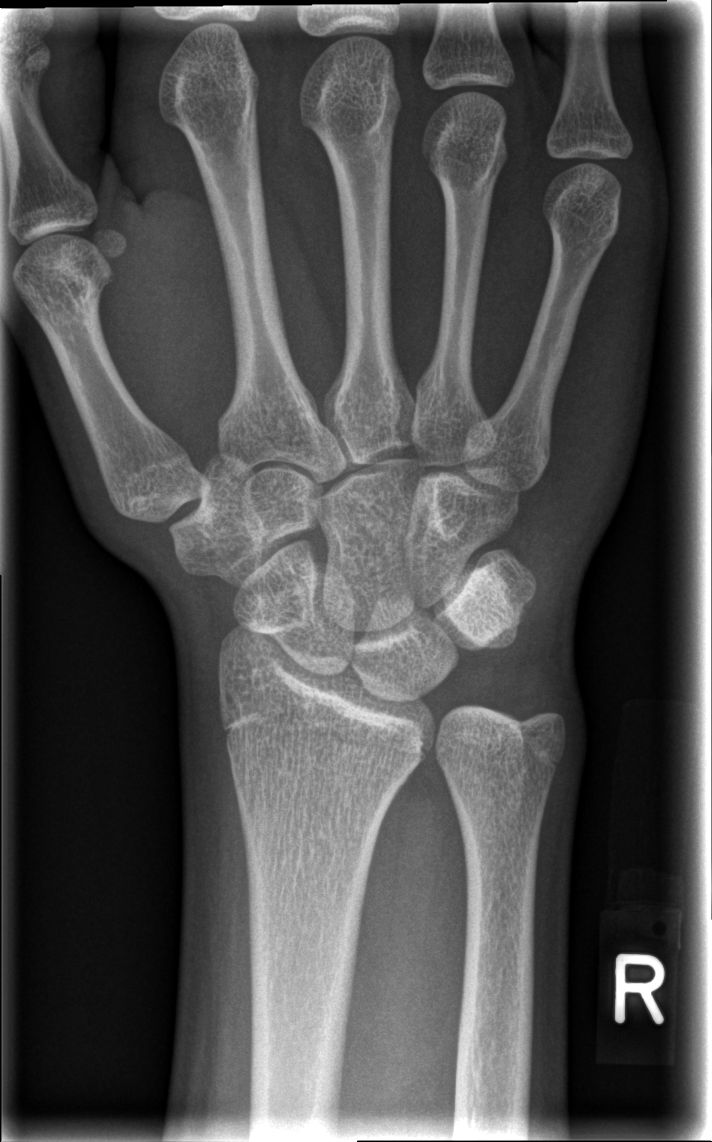

PA/AP projection · Rt pediatric wrist radiograph.
Q: Locate any fractures.
A: No fracture bounding box